Lat projection; Lt pediatric wrist radiograph; boy, 12.2 yo; cast in situ; image 70.8 mm wide:

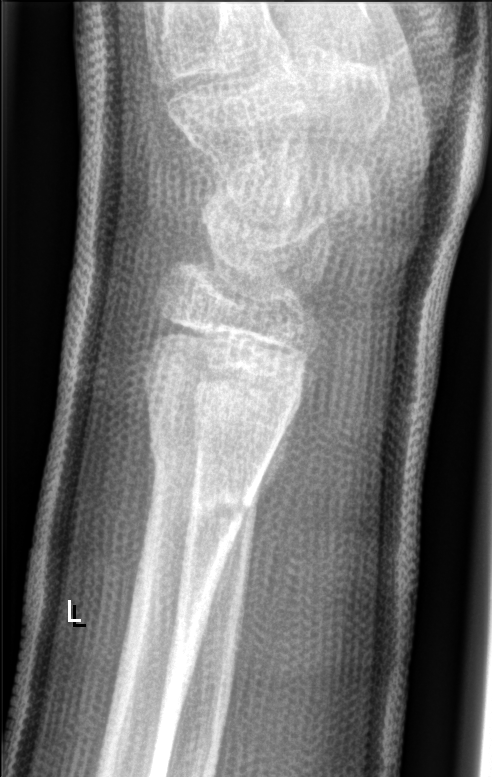 Bounding boxes in image-pixel xyxy. Two periosteal thickening at <207,405>-<301,627>; <133,428>-<159,610>. AO/OTA classification: 23-M/3.1. Fx identified at <145,436>-<262,533>.